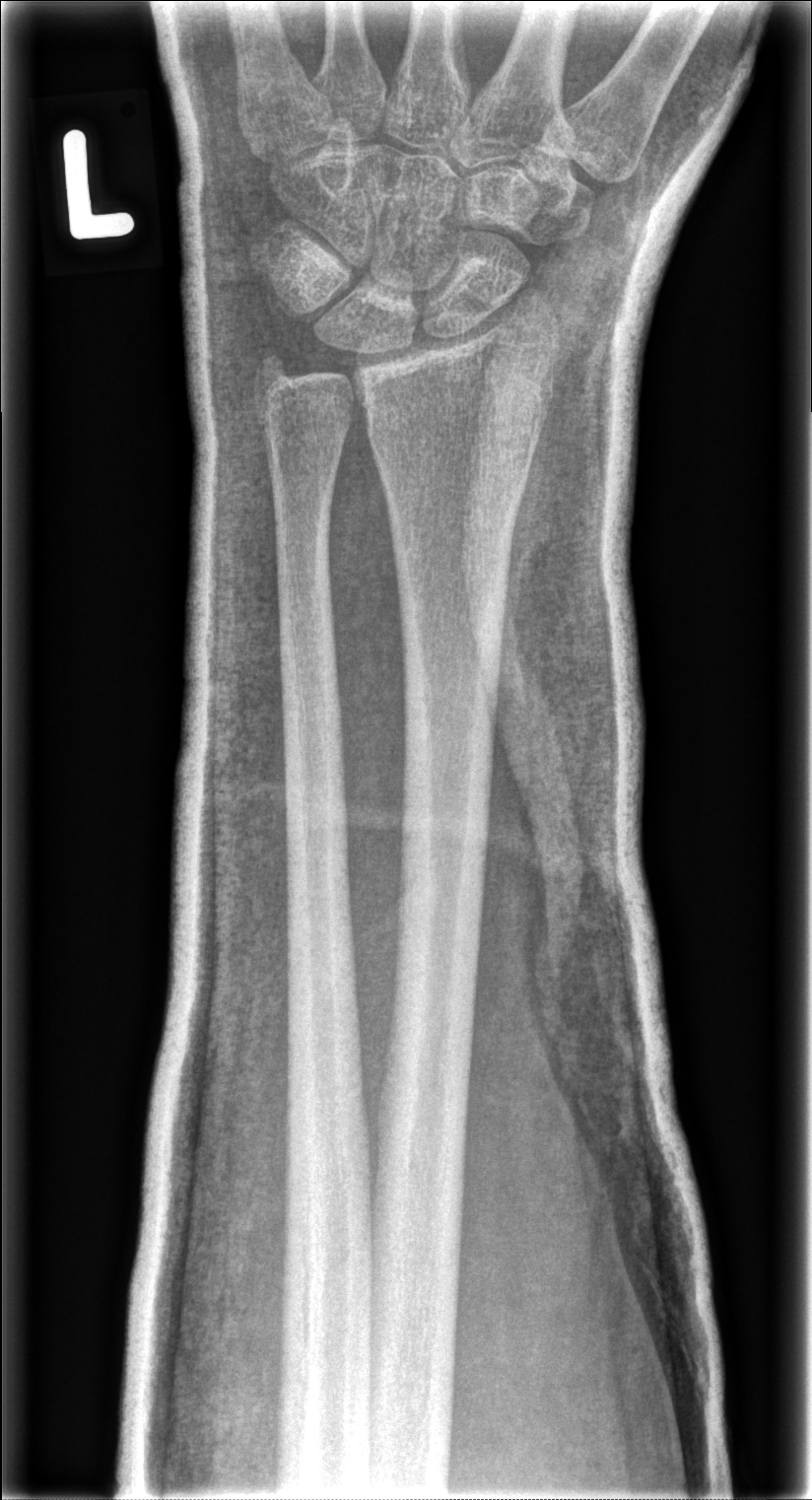
PA/AP view · left wrist plain radiograph of the wrist · cast present —
  fracture: none labeled